Lt wrist plain film · lat · 13.9y M:

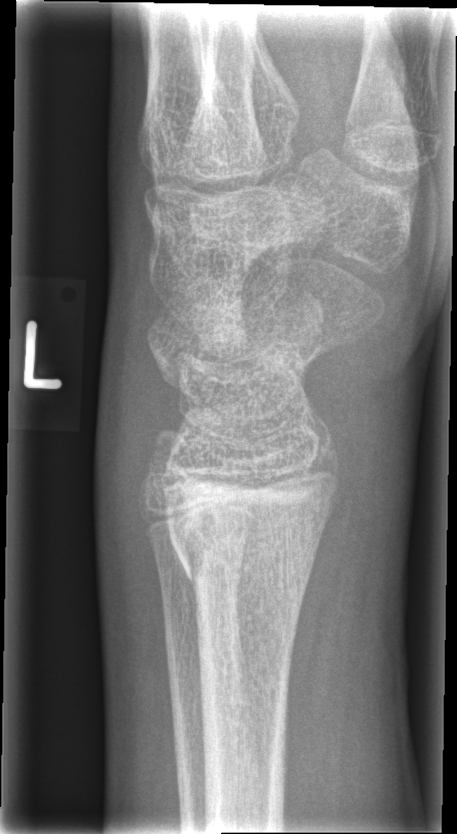
Fracture — [170, 520, 321, 593]. AO code 23r-M/3.1; 23u-E/7. Osteopenic.